Lat projection | right wrist XR | age 9.5 y, male | follow-up | in cast | image width 77.6 mm 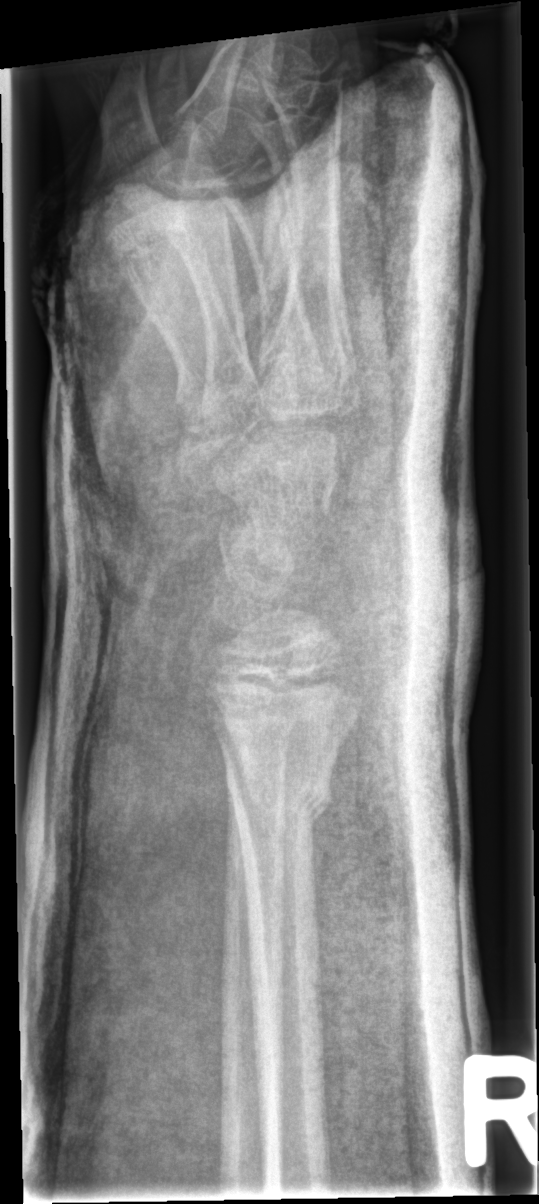

Q: What is the AO/OTA classification?
A: Fracture classified AO/OTA 23r-M/3.1
Q: Fracture present?
A: One Fx at (220, 761, 336, 836)